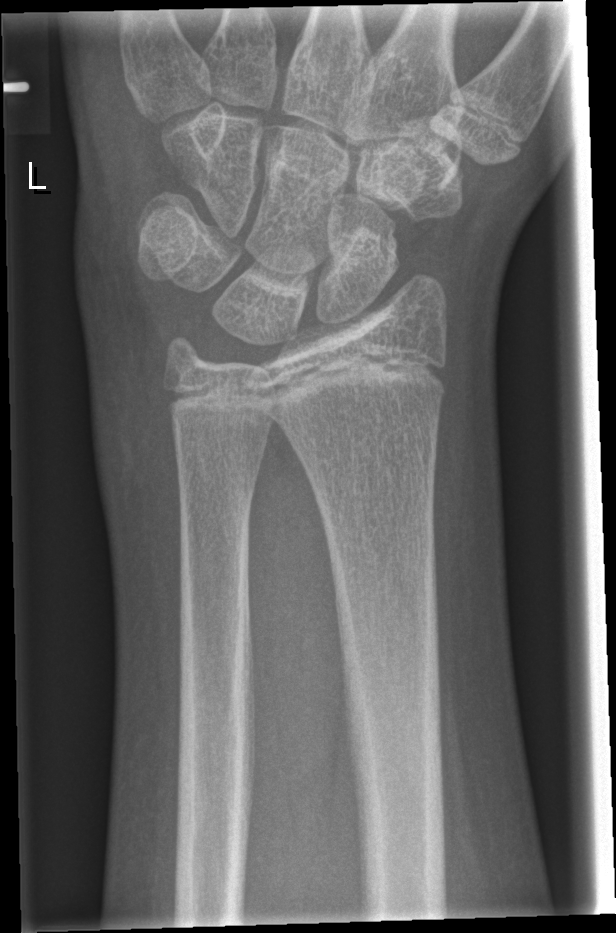

Left wrist XR | PA/AP view | 616x933.
* No Fx annotated.